Lat | left wrist XR | age 12.4 y, boy 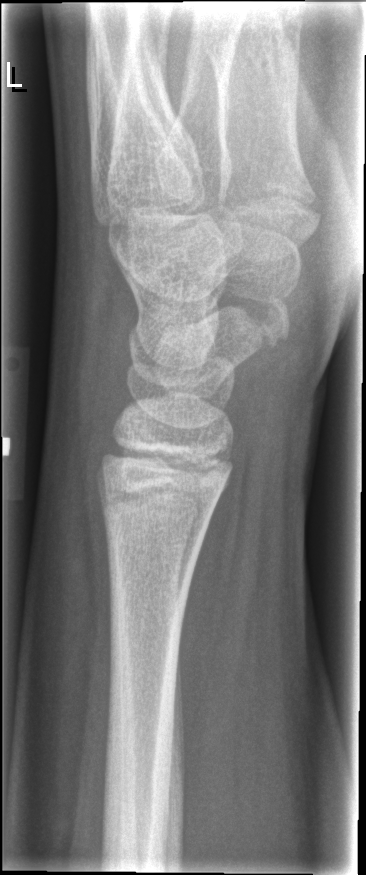
Q: Any fracture seen?
A: No Fx annotated